PA/AP projection; L wrist X-ray; pediatric patient (girl, age 6.4); presentation radiograph; 444 x 616 px. 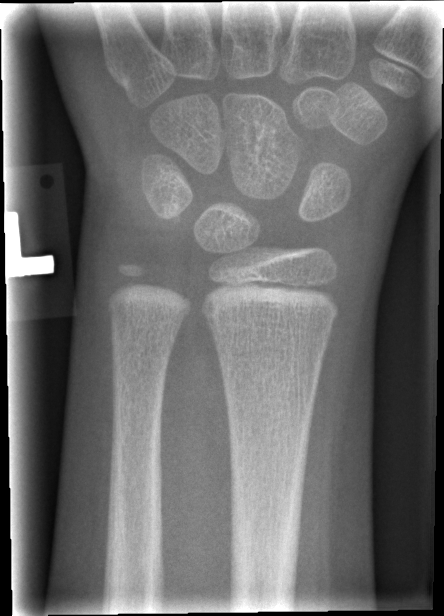

No Fx annotated.